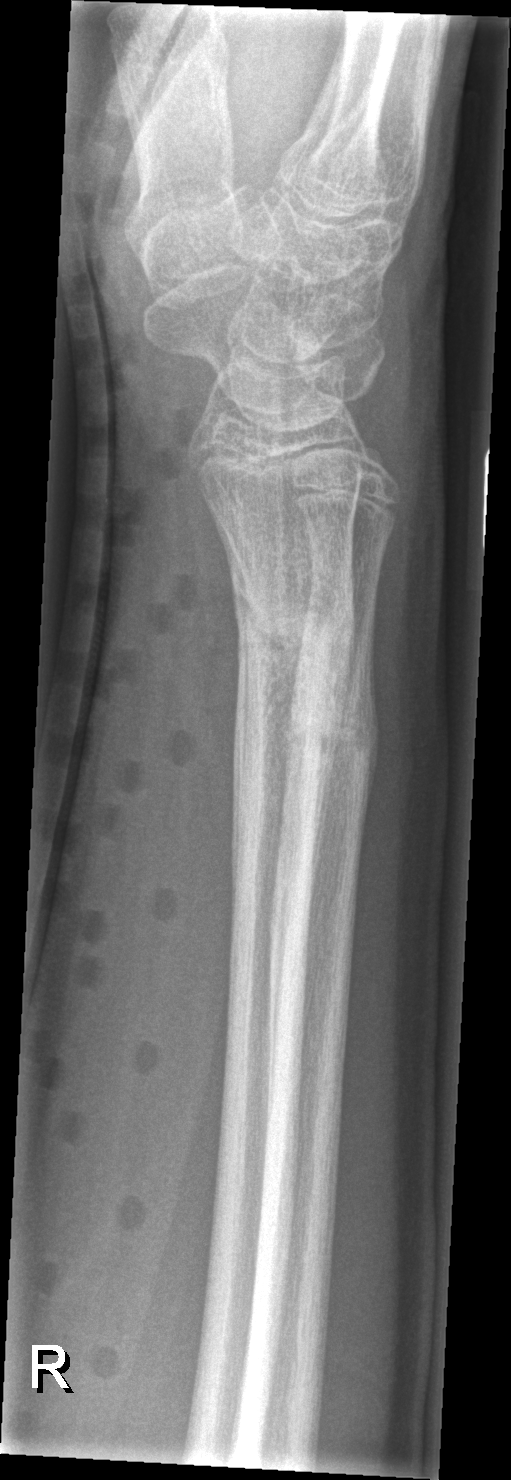
Lat; R wrist XR; pediatric patient (boy, age 14.4); imaged through cast; acquired on Siemens —
Findings: AO code 23r-M/3.1; 22u-D/4.1; 23u-E/7. Fx identified at [x1=225, y1=574, x2=382, y2=866].